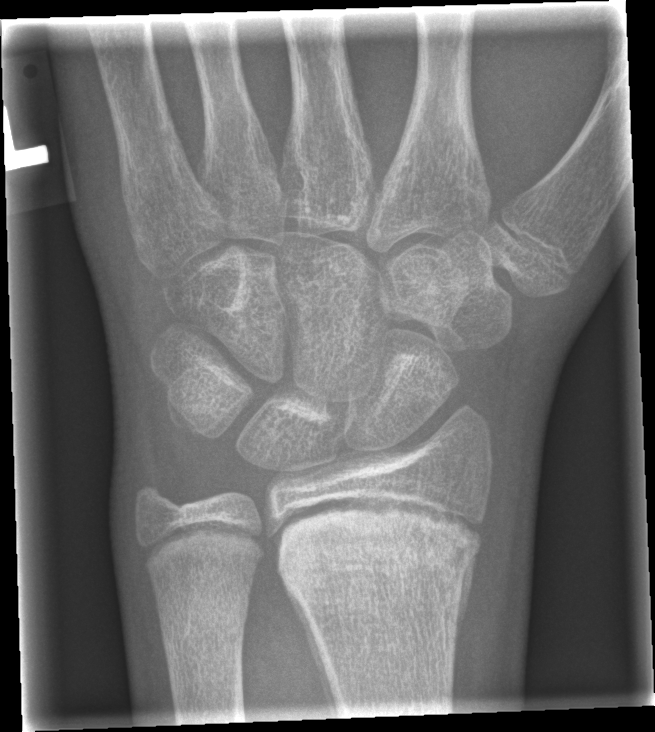 Left wrist plain film; posteroanterior view; 14.3-year-old male; subsequent exam:
(coordinates are [x1, y1, x2, y2] in image pixels)
osteopenia: present
bone fracture: (left=269, top=487, right=489, bottom=612)
AO classification: 23r-E/2.1
periosteal reaction: 2 @ (left=282, top=581, right=346, bottom=718) (left=456, top=546, right=479, bottom=655)